L wrist XR; PA; index exam 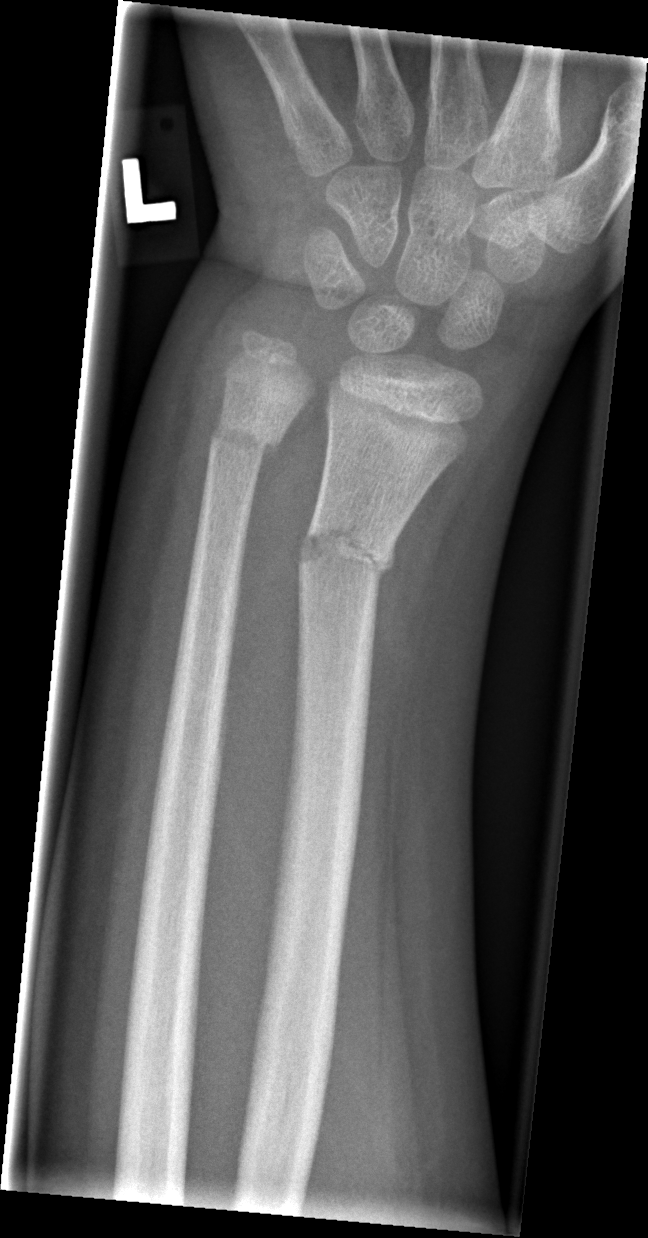 * Bone fracture: 294 519 402 591 | 207 410 287 462.